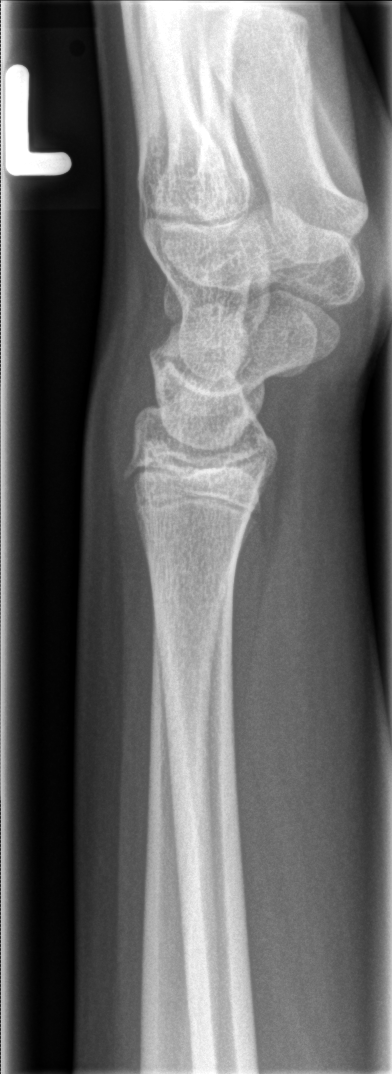
Left wrist plain film · lat view · 11.9y F:
No fracture bounding box.